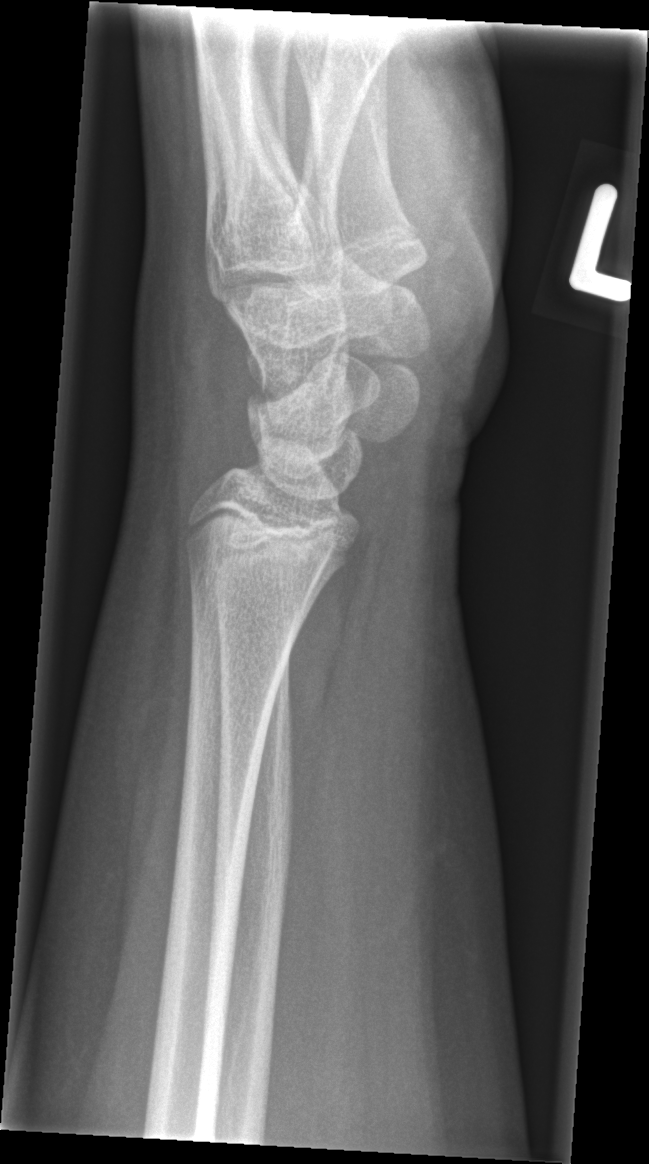 L plain radiograph of the wrist · lateral projection · girl, 11.8 yo
Findings: Fx: none.